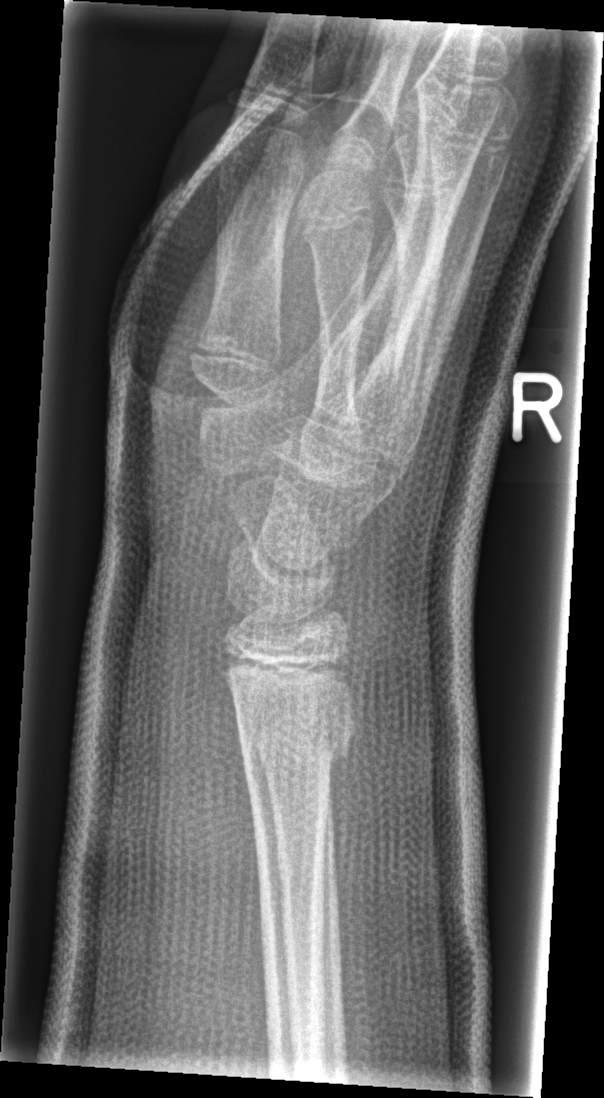
Right wrist XR · lateral view · follow-up
AO code 23r-M/3.1; 23u-E/7.
Fx: <233,696>-<363,780>.